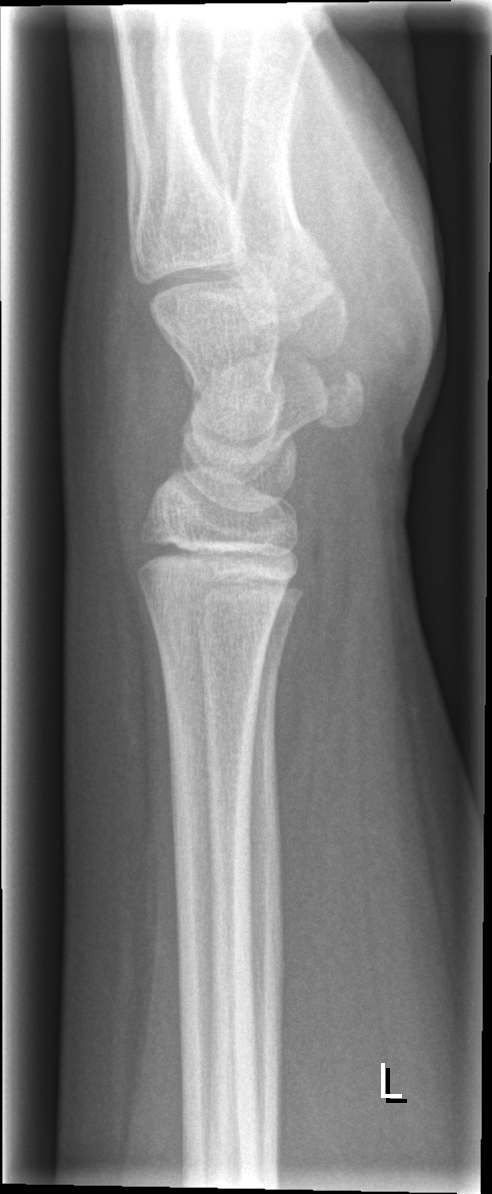
Lateral projection, left wrist plain film, 12.6y M, presentation radiograph
No Fx annotated.